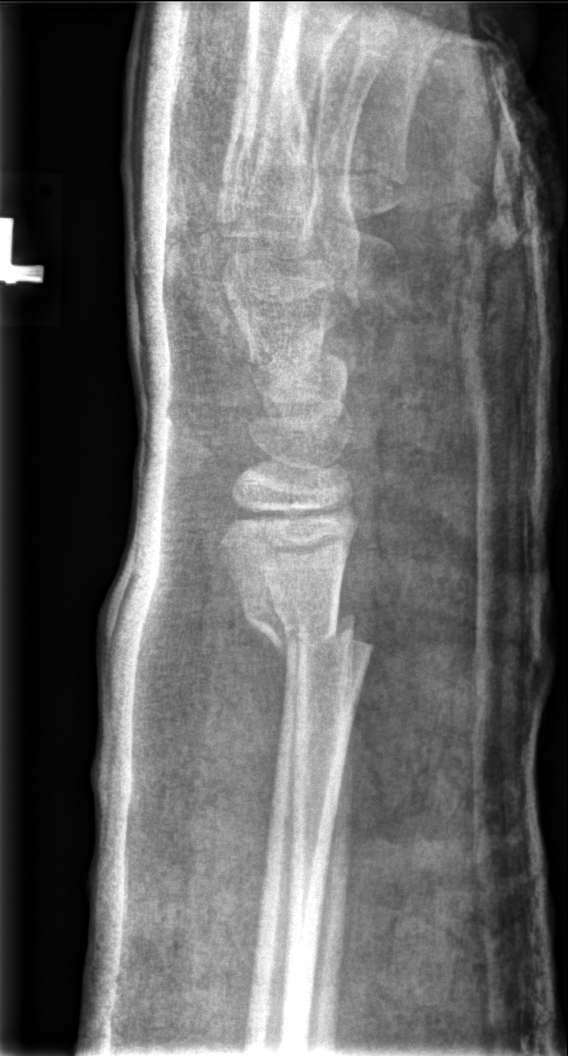
Left wrist plain radiograph of the wrist; lateral; 12-year-old boy; follow-up study
FINDINGS: (pixel coordinates, top-left origin, xyxy) Two Fx at 244,598,360,666; 273,604,379,675. Fracture classified AO/OTA 23-M/3.1.